Left wrist plain film; PA/AP view; follow-up study; imaged through cast; image 95.0 mm wide —

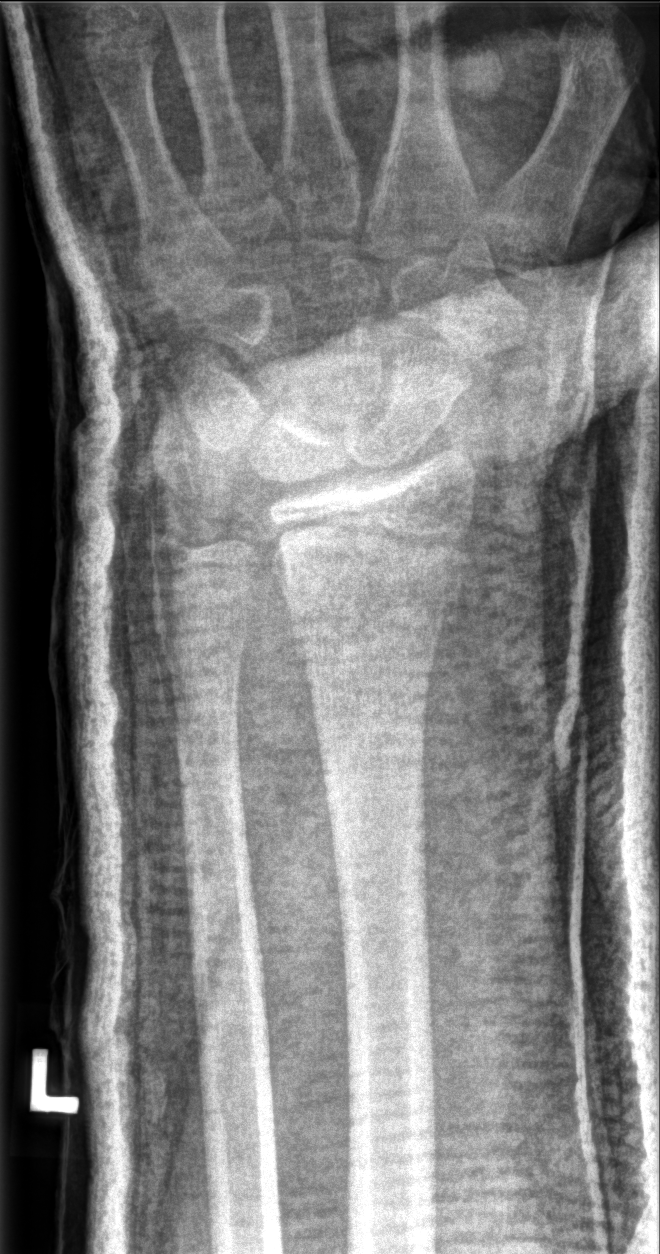

- Fracture classified AO/OTA 23r-M/3.1; 23u-E/7.
- One Fx at (279, 534, 466, 629).